Left wrist X-ray | lat view | pediatric patient (male, age 16.4) | follow-up study | image size 544x1112:

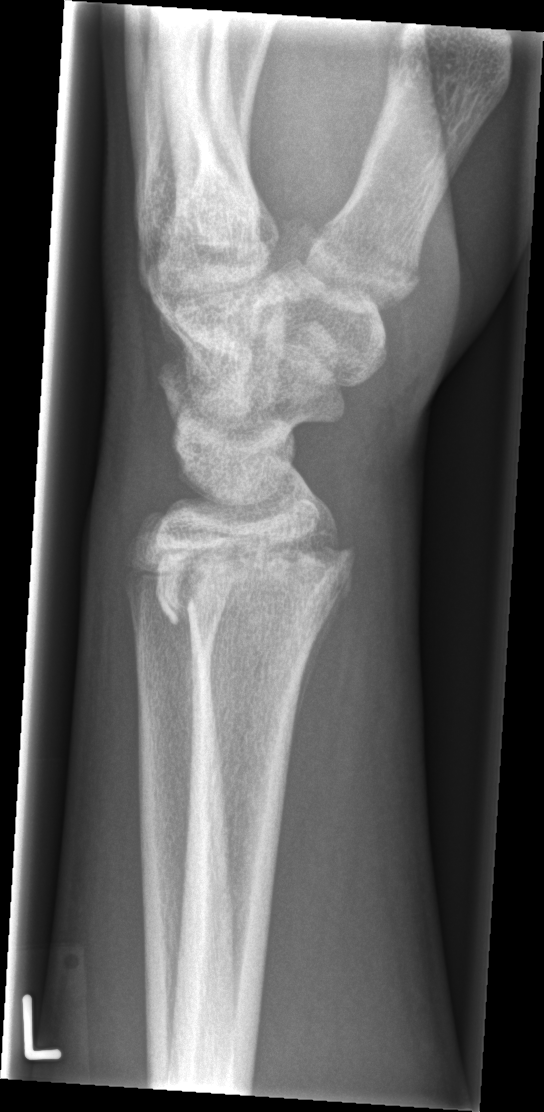 FINDINGS: (bounding boxes in image-pixel xyxy) Periosteal new bone — (left=289, top=562, right=354, bottom=757). Osteopenic. Bone fracture identified at (left=142, top=520, right=362, bottom=646).